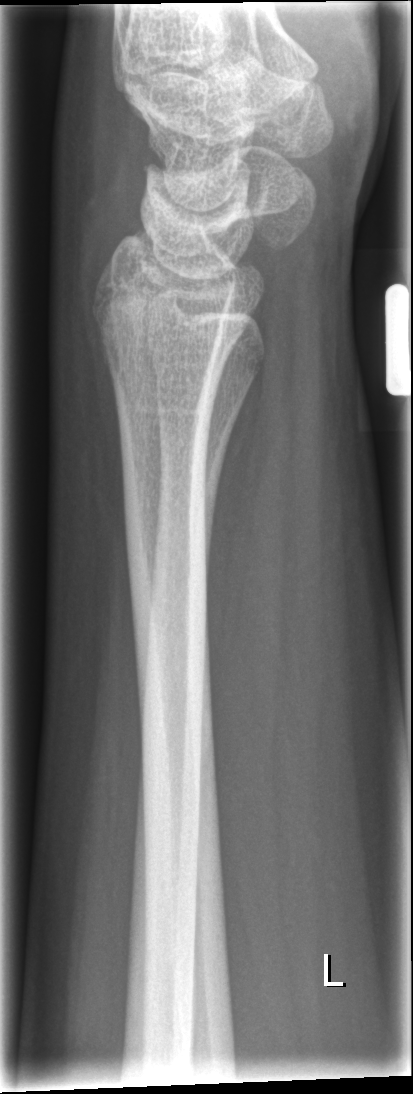

Left wrist radiograph · lat · pediatric patient (female, age 16.5)
Q: Locate any fractures.
A: Fracture: none labeled